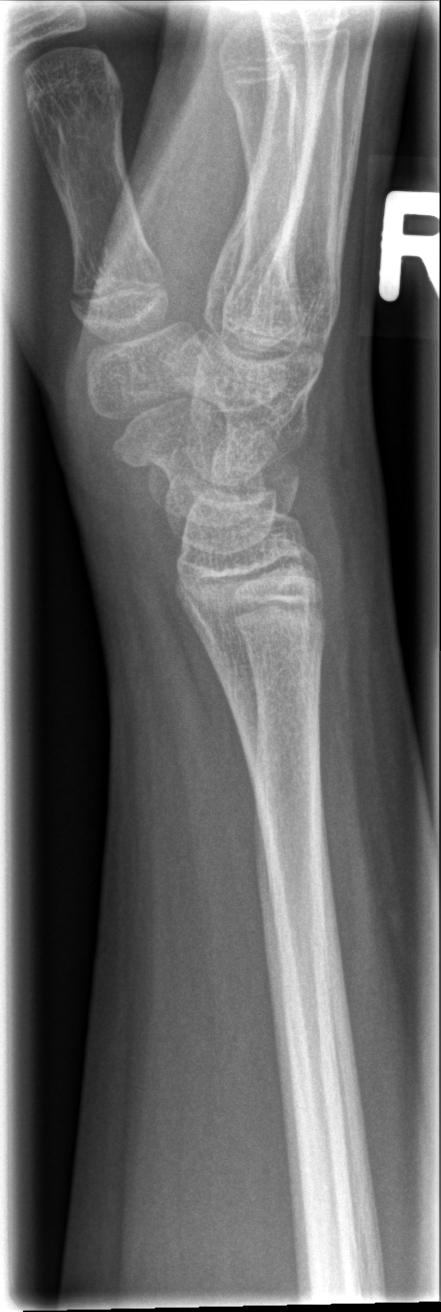

Right wrist plain radiograph of the wrist, lat view, image size 441x1312
• No fracture bounding box.